Right plain radiograph of the wrist; AP projection; pediatric patient (male, age 17.5); index exam 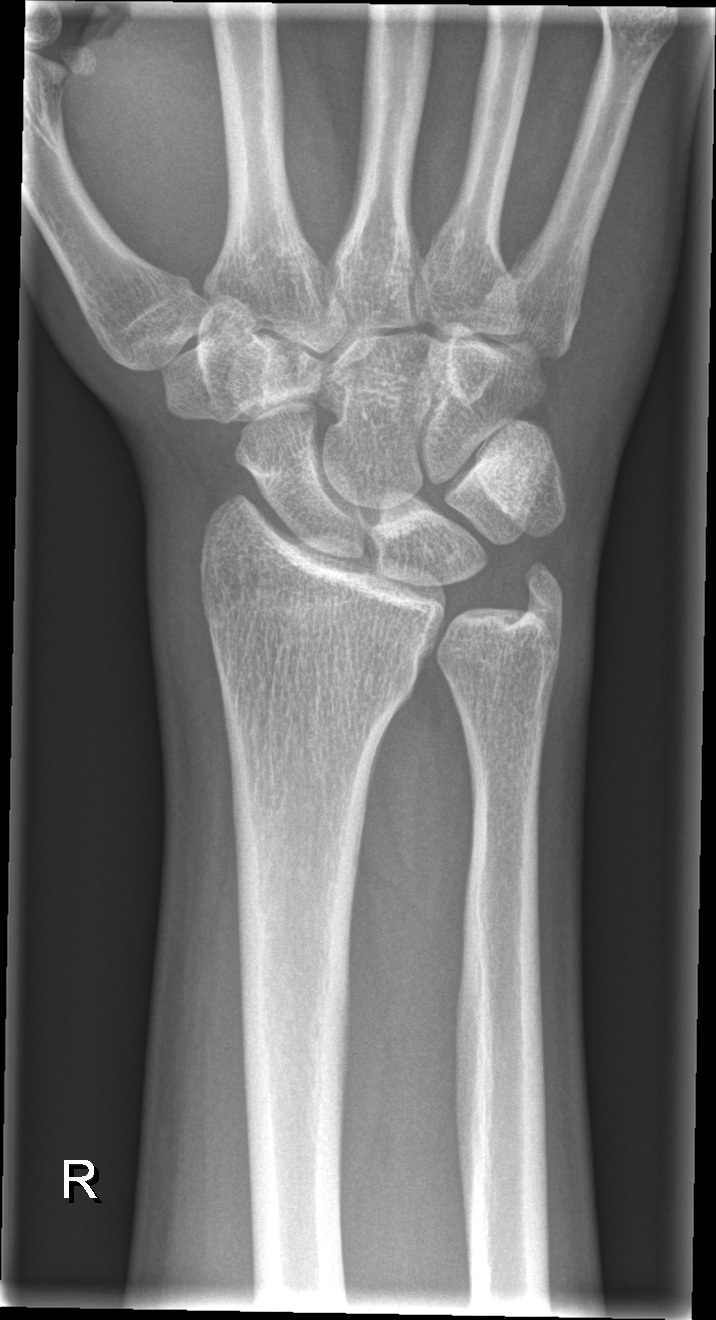

No fracture bounding box.